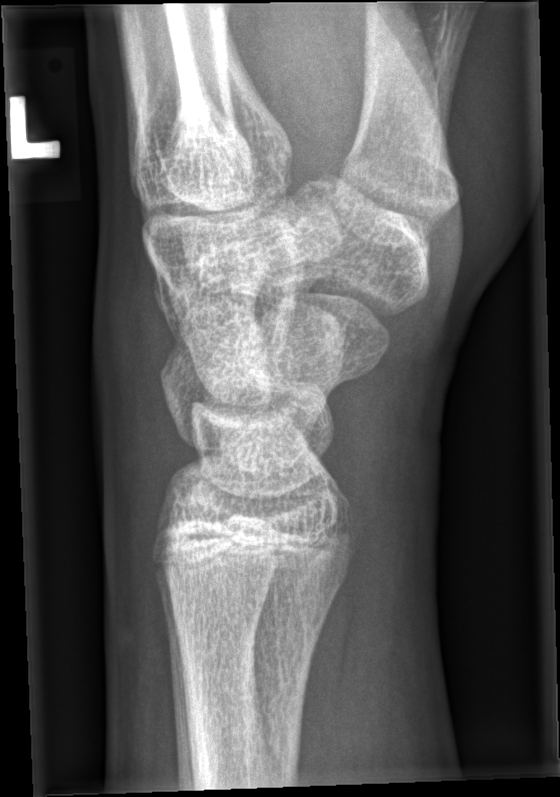 Left wrist XR; lat; 17.3-year-old boy; index exam
No fracture annotation.